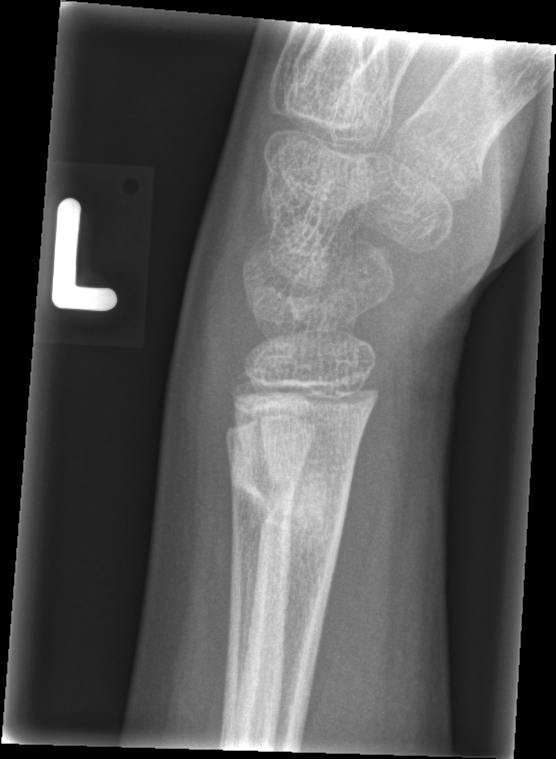 Lat view; Lt wrist radiograph
Q: Bone density?
A: Osteopenic
Q: Fracture present?
A: Fx identified at 225,438,353,540